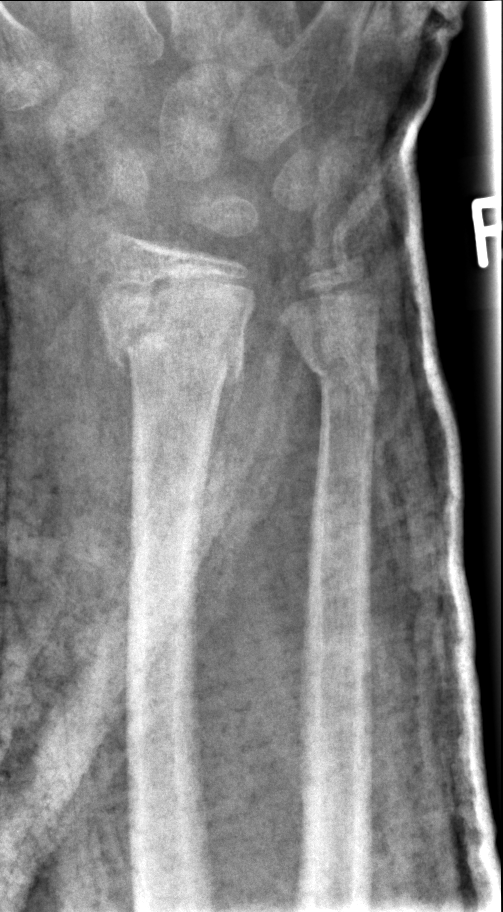 R wrist X-ray; PA/AP projection; cast present:
{"fracture": "2 @ bbox(98, 290, 249, 389); bbox(294, 337, 383, 406)"}